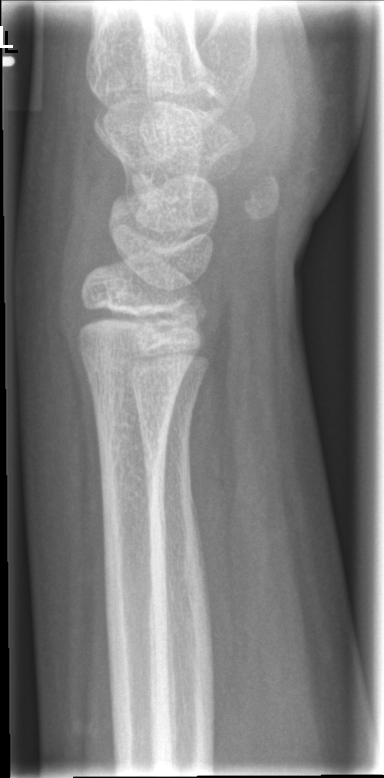

Lateral, L pediatric wrist radiograph, boy, 11.6 yo, image size 384x778 —
Osseous lesion identified at [x1=129, y1=169, x2=165, y2=213]. No fracture bounding box.